R pediatric wrist radiograph; posteroanterior projection: 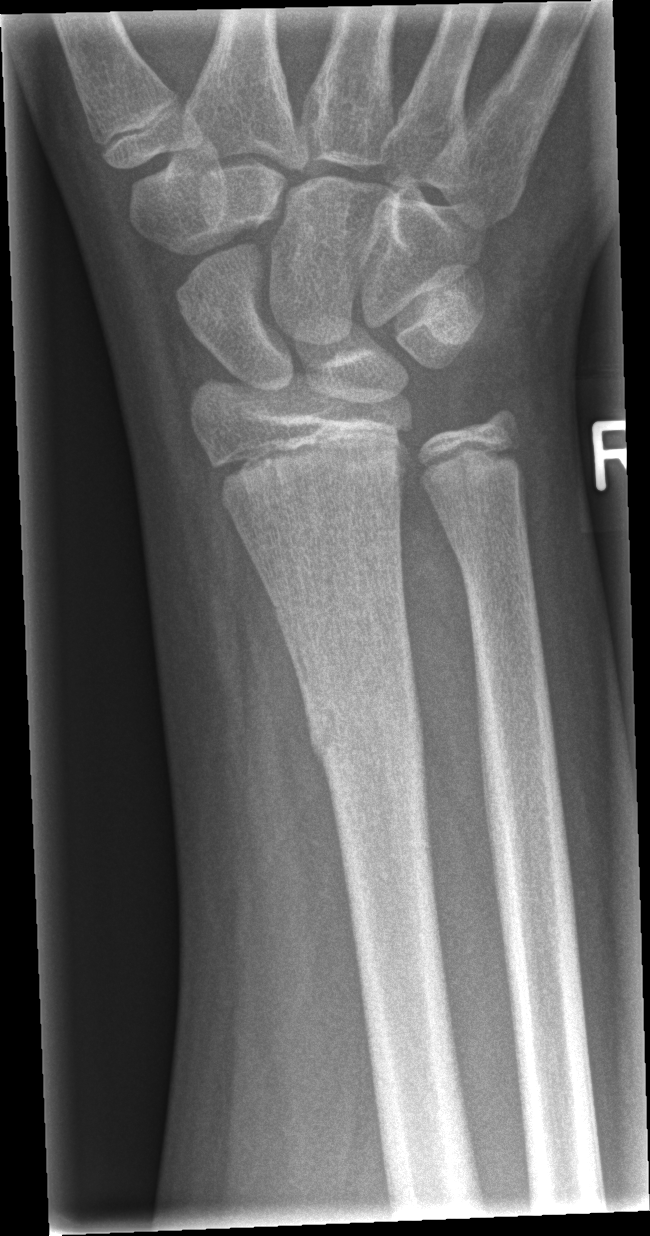
AO code 22r-D/2.1. One bone fracture at (left=297, top=674, right=431, bottom=795).